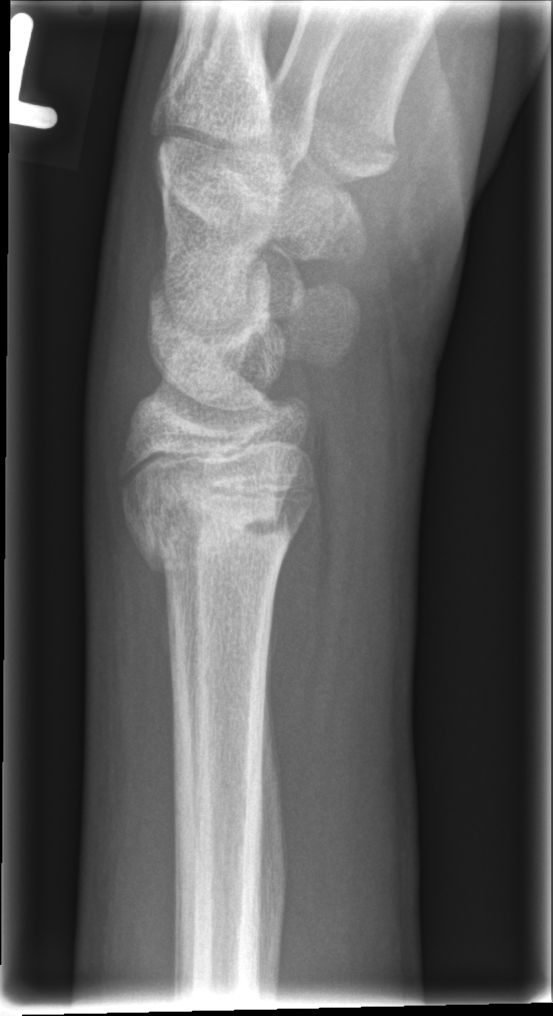

Lat projection; left wrist pediatric wrist radiograph; boy, 17 yo; image 79.6 mm wide
Bone fracture identified at 125 495 299 578. AO/OTA classification: 23r-M/3.1; 23u-E/7.